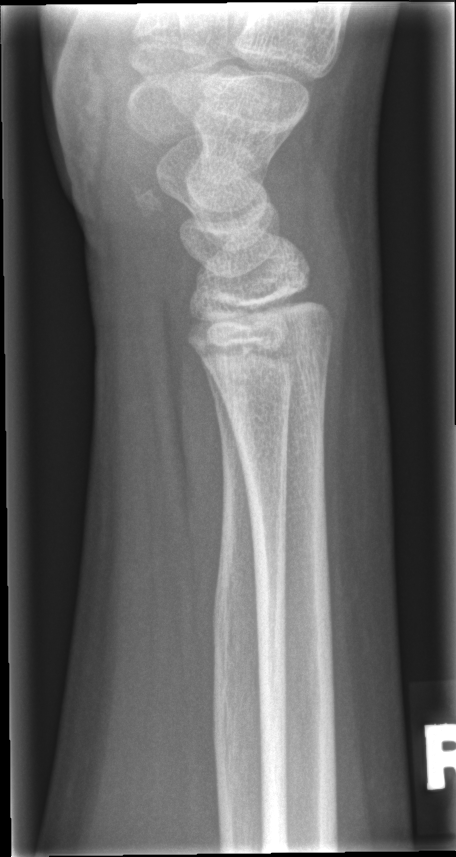
Rt wrist X-ray · lateral view · pediatric patient (male, age 12.1) · presentation radiograph · 456 by 857 pixels —
No fracture labeled.